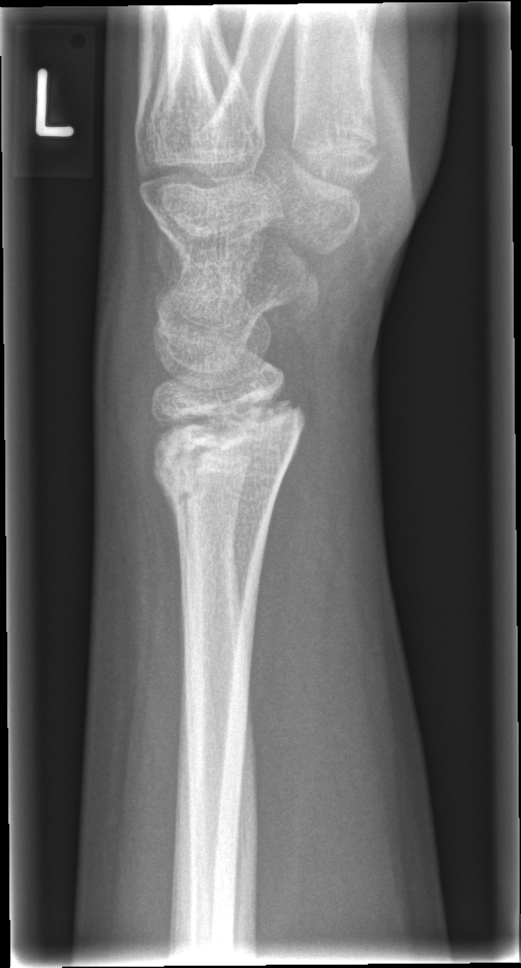

L wrist XR, lateral projection, 11.8-year-old boy, subsequent exam
- Fracture — [x1=147, y1=391, x2=309, y2=517].
- AO/OTA classification: 23r-E/2.1.